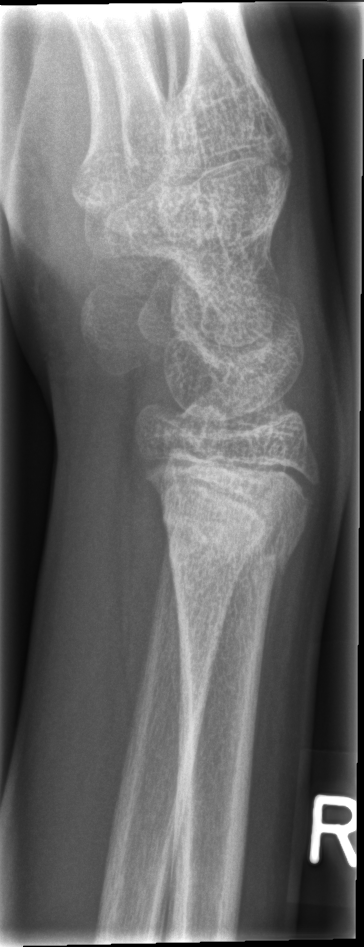 R wrist plain film, lateral projection, 14.9-year-old boy, 364x947
fracture: (158, 481, 300, 567)
osteopenia: present
AO code: 23r-M/3.1; 23u-E/7